L wrist X-ray · posteroanterior view · 8.4-year-old female 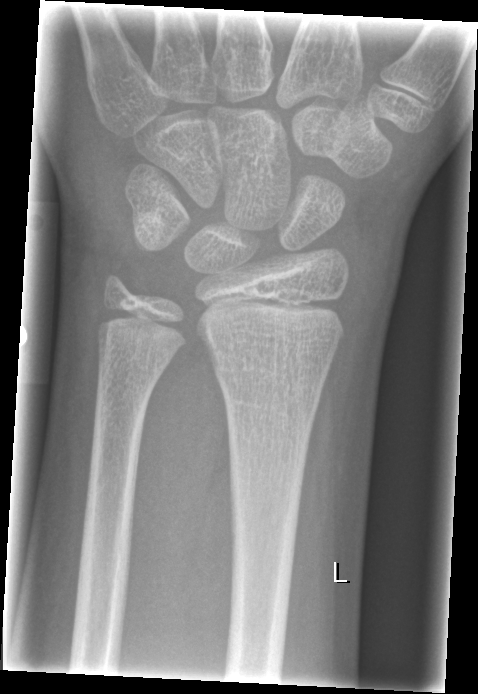 Fracture = present but not clearly seen in this view